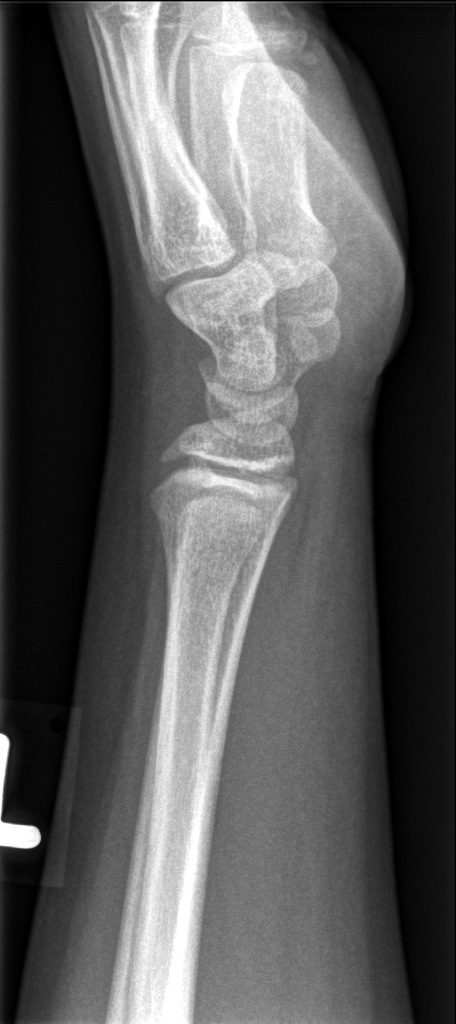
Lat projection, left wrist XR, 456 by 1024 pixels.
FINDINGS — Fracture — 143,490,278,576. AO code 23r-M/2.1.